R wrist radiograph, lateral projection, male, 13.4 yo, acquired on Siemens. 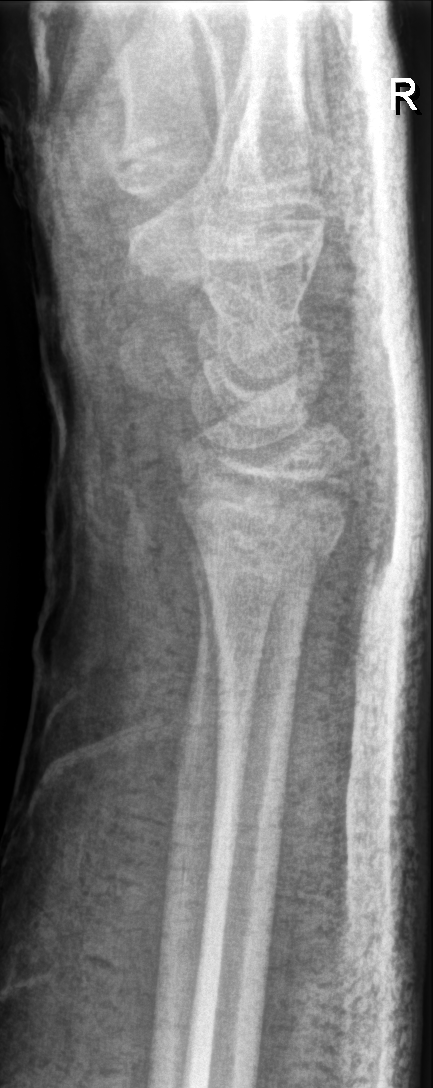 Bone fracture — bbox(195, 528, 339, 593).
Fracture classified AO/OTA 23r-E/2.1; 23u-E/7.